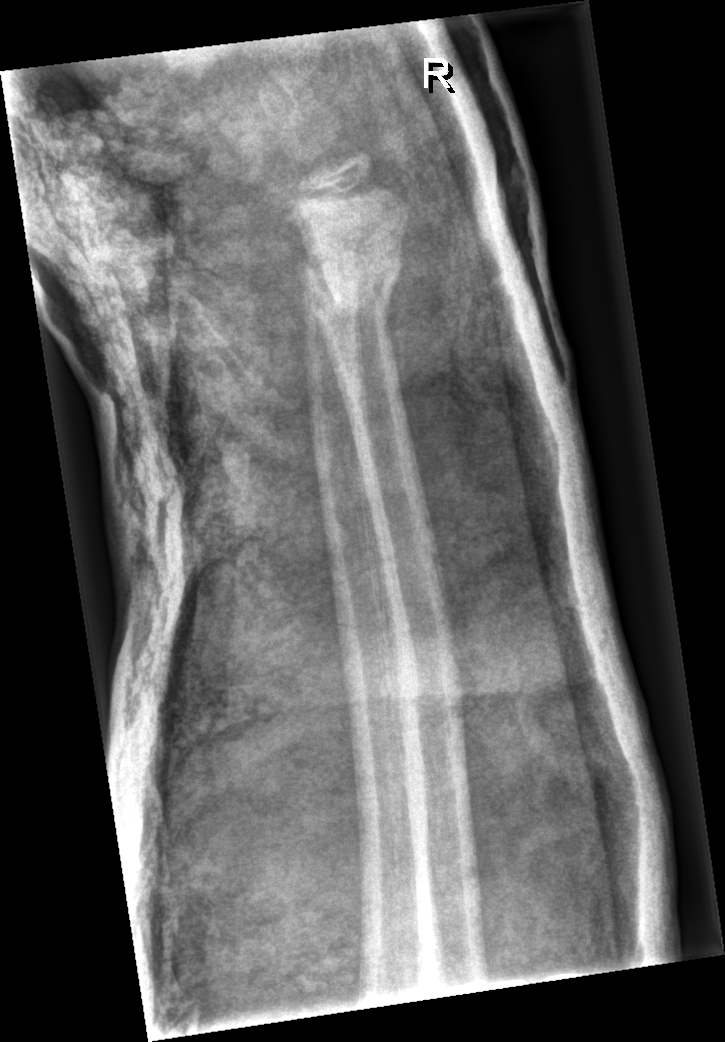
Lat projection | R wrist X-ray | 6.7-year-old girl.
Fx: 1 @ 296 244 406 337